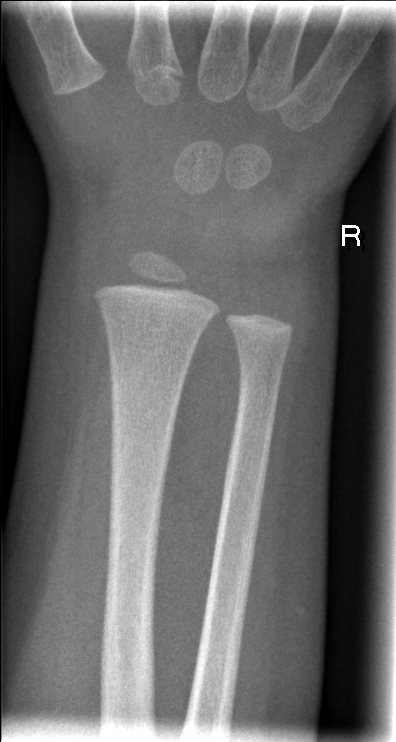
R pediatric wrist radiograph | PA/AP | pediatric patient (male, age 2.6):
Fracture: none labeled.